Lateral; Lt pediatric wrist radiograph.
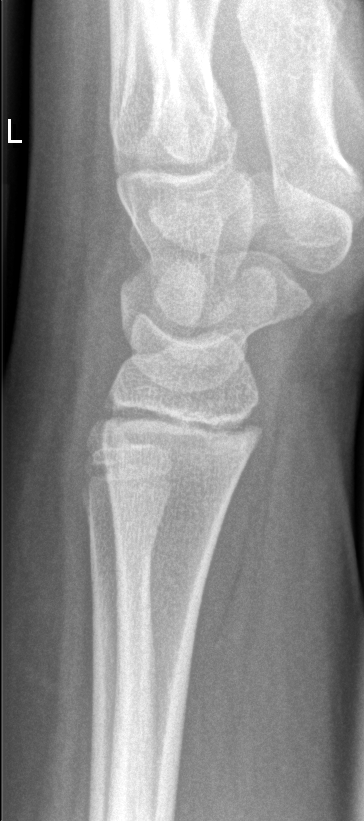

fracture = none labeled